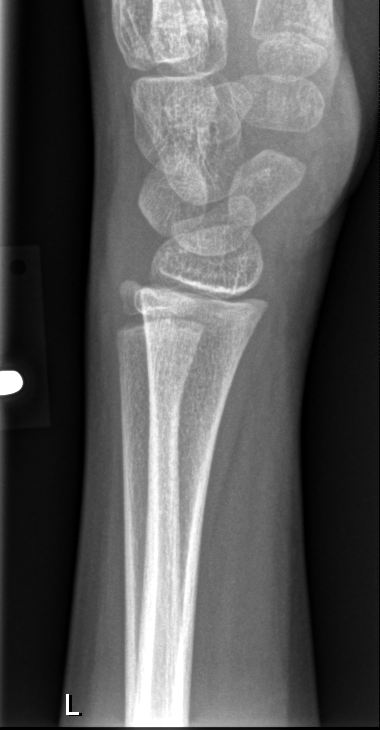

Lt wrist radiograph | lateral | acquired on Siemens
• Fx: none.